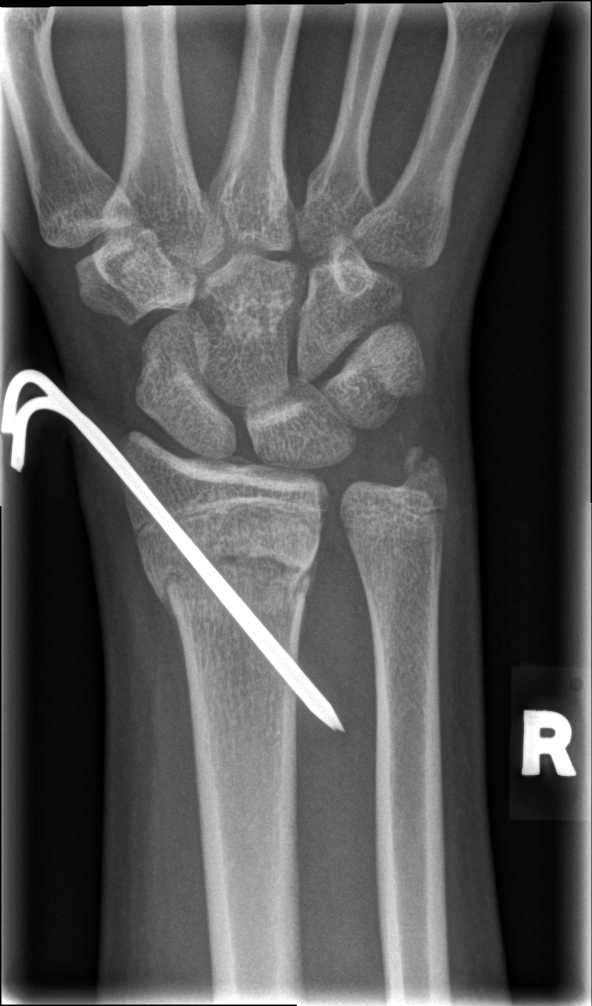

AP projection, right wrist pediatric wrist radiograph, pediatric patient (girl, age 15.3), acquired on Siemens:
- Bone fracture identified at [135, 532, 325, 631]; [391, 431, 451, 496].
- Metallic hardware: [0, 366, 347, 735].